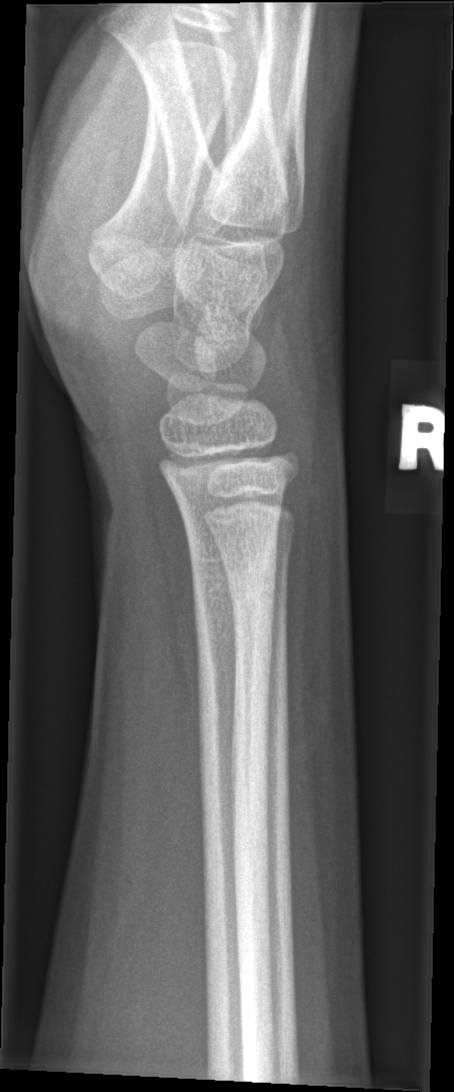
Lat projection; right wrist pediatric wrist radiograph; pediatric patient (boy, age 10.9).
- Coordinates are [x1, y1, x2, y2] in image pixels.
- Fracture identified at [x1=185, y1=537, x2=281, y2=664].